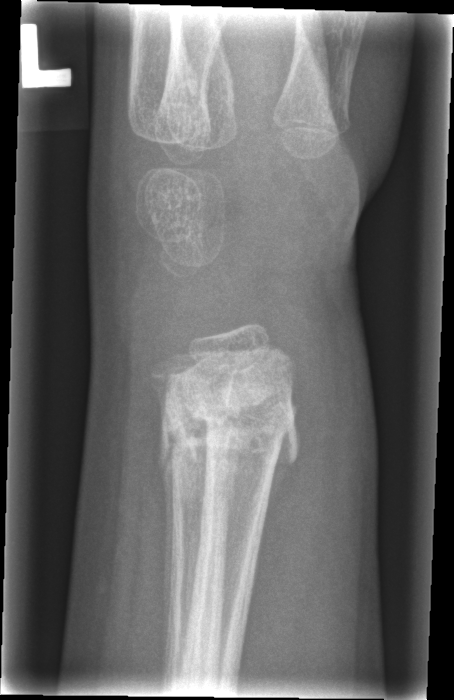
Lateral projection, left wrist plain radiograph of the wrist, boy, 5.8 yo —
- Bone fracture: bbox(151, 377, 305, 482).
- Fracture classified AO/OTA 23-M/3.1.
- Periosteal new bone identified at bbox(157, 409, 178, 691).
- Osteopenic.